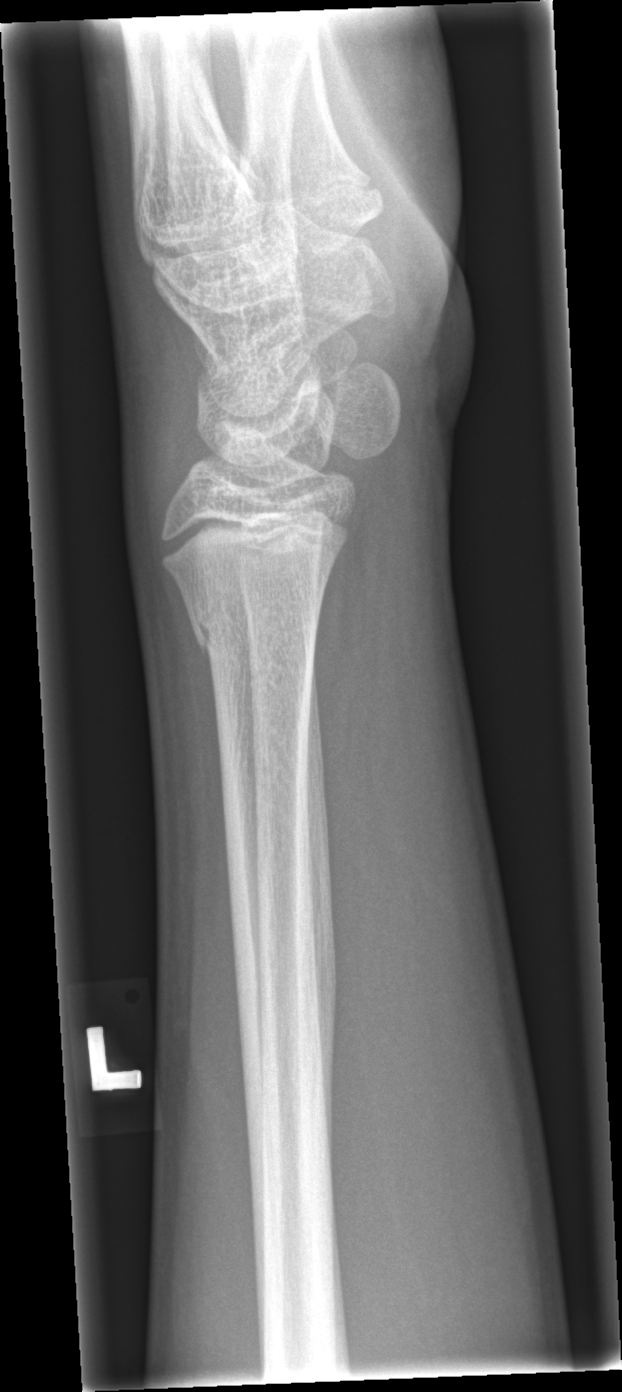

Lt wrist plain film | lateral projection | boy, 14.1 yo | image size 622x1392 —
{
  "_coords": "boxes as x1,y1,x2,y2 (top-left / bottom-right, pixel units)",
  "fracture": "bbox(180, 593, 322, 677)",
  "ao": "23r-M/2.1"
}